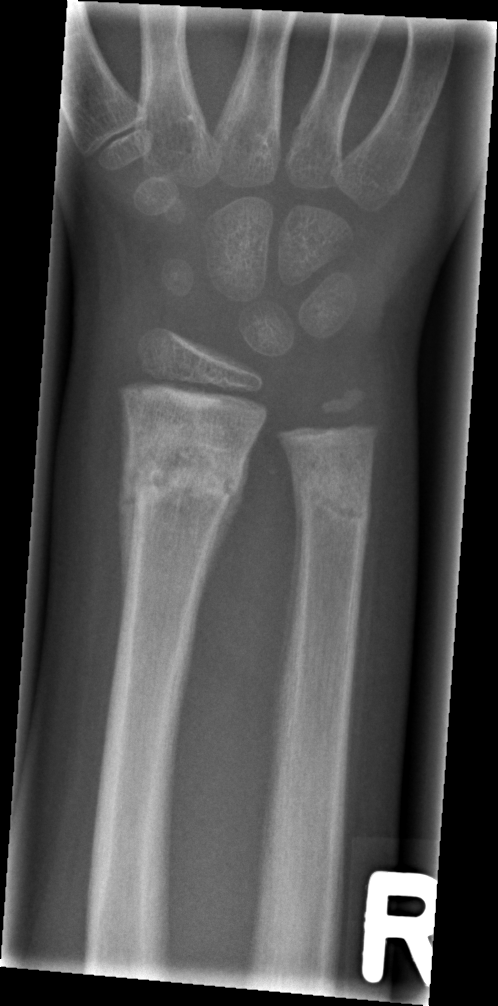

Frontal projection, R wrist radiograph, follow-up:
fracture = bbox(113, 424, 248, 514); bbox(292, 466, 372, 531)
periosteal reaction = 3 @ bbox(199, 428, 259, 598), bbox(274, 481, 307, 723), bbox(115, 394, 140, 660)
AO/OTA = 23-M/2.1; 23u-E/7